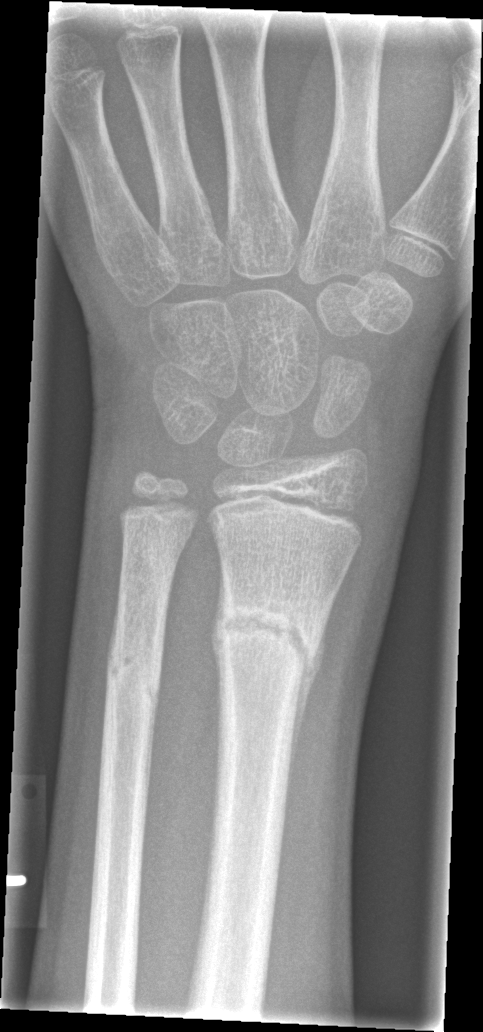

PA projection, Lt wrist radiograph, age 11.7 y, boy, subsequent exam
  # boxes as x1,y1,x2,y2 (top-left / bottom-right, pixel units)
  periostealreaction: 1 @ 285,625,327,822
  fracture: 2 @ 210,586,328,681
  103,633,162,713
  ao: 23r-M/3.1; 23u-M/2.1